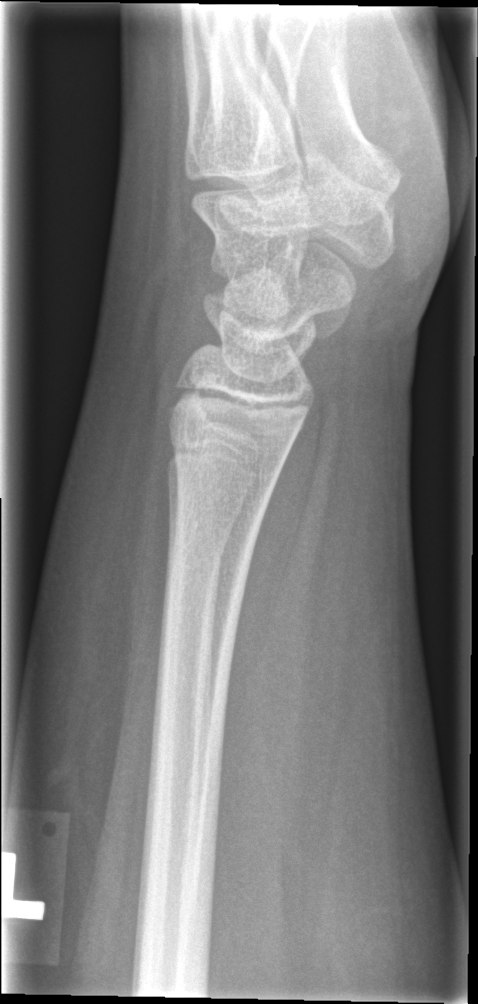 Lateral view | left wrist plain film | equivocal findings.
Fracture: none labeled.